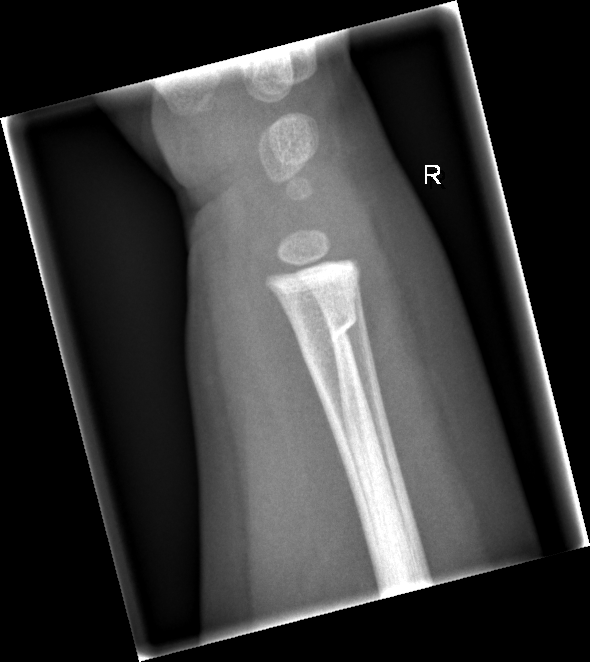 Lat view; R wrist X-ray; 1.3y F; initial study
  ao: 23r-M/2.1
  fracture: 1 @ [x1=290, y1=302, x2=361, y2=353]